Left wrist plain film, lateral view, follow-up study
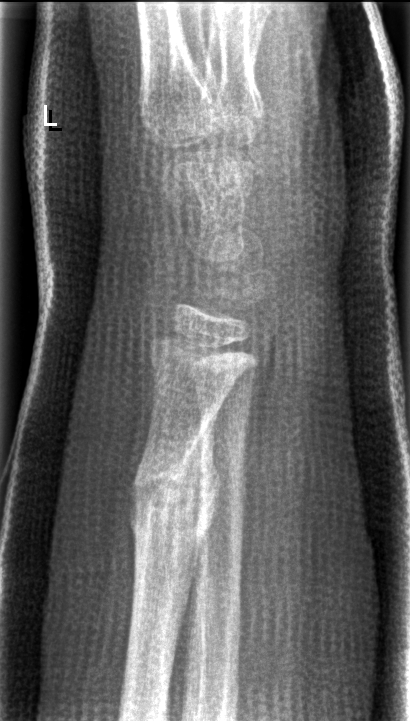

Boxes as x1,y1,x2,y2 (top-left / bottom-right, pixel units). One bone fracture at 127,429,224,557. One periosteal new bone at 172,409,225,667. AO code 23r-M/3.1; 23u-M/2.1.